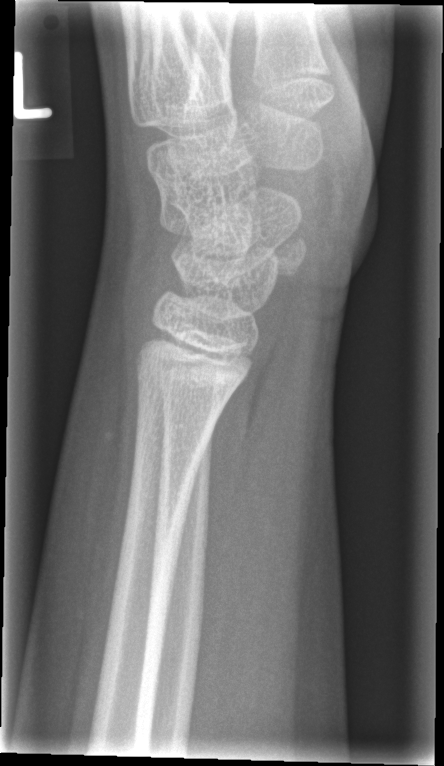 Left wrist radiograph, lateral, 8.3y F, index exam, Siemens —
Fx: none labeled